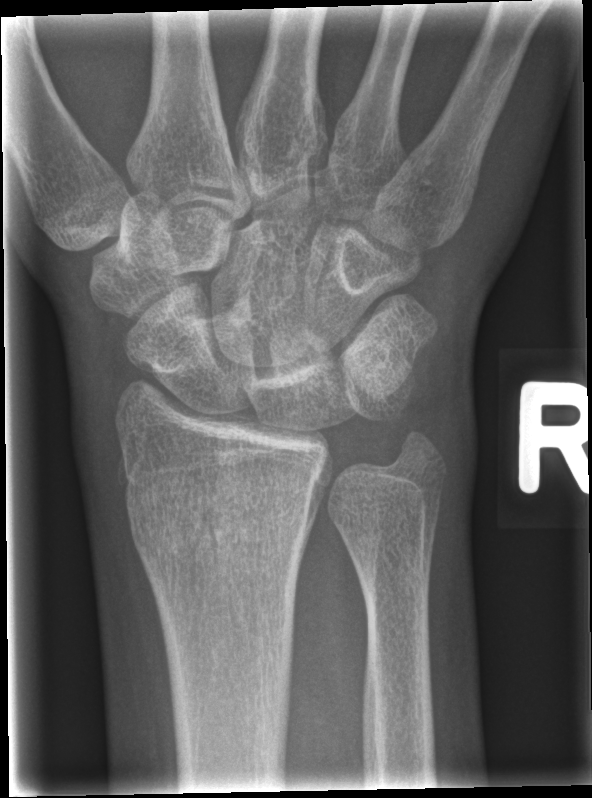
Posteroanterior view · right wrist plain film · age 18 y, girl · 592 by 798 pixels
bone fracture: 1 @ (124, 476, 325, 568)
AO/OTA: 23r-M/2.1